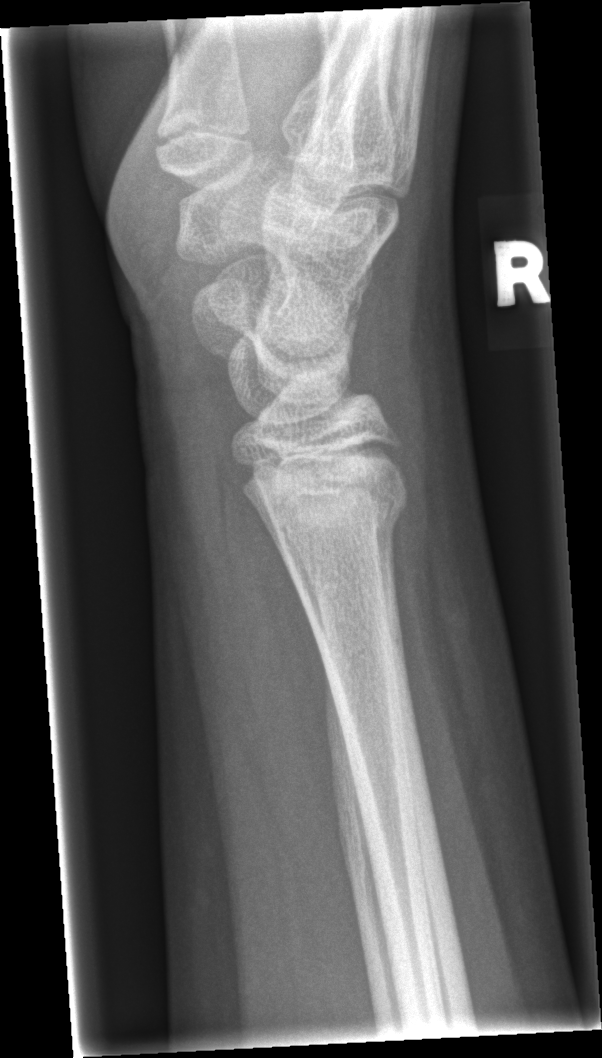 Lateral view; right plain radiograph of the wrist; 13.8-year-old male
Fx identified at [x1=240, y1=457, x2=413, y2=538].